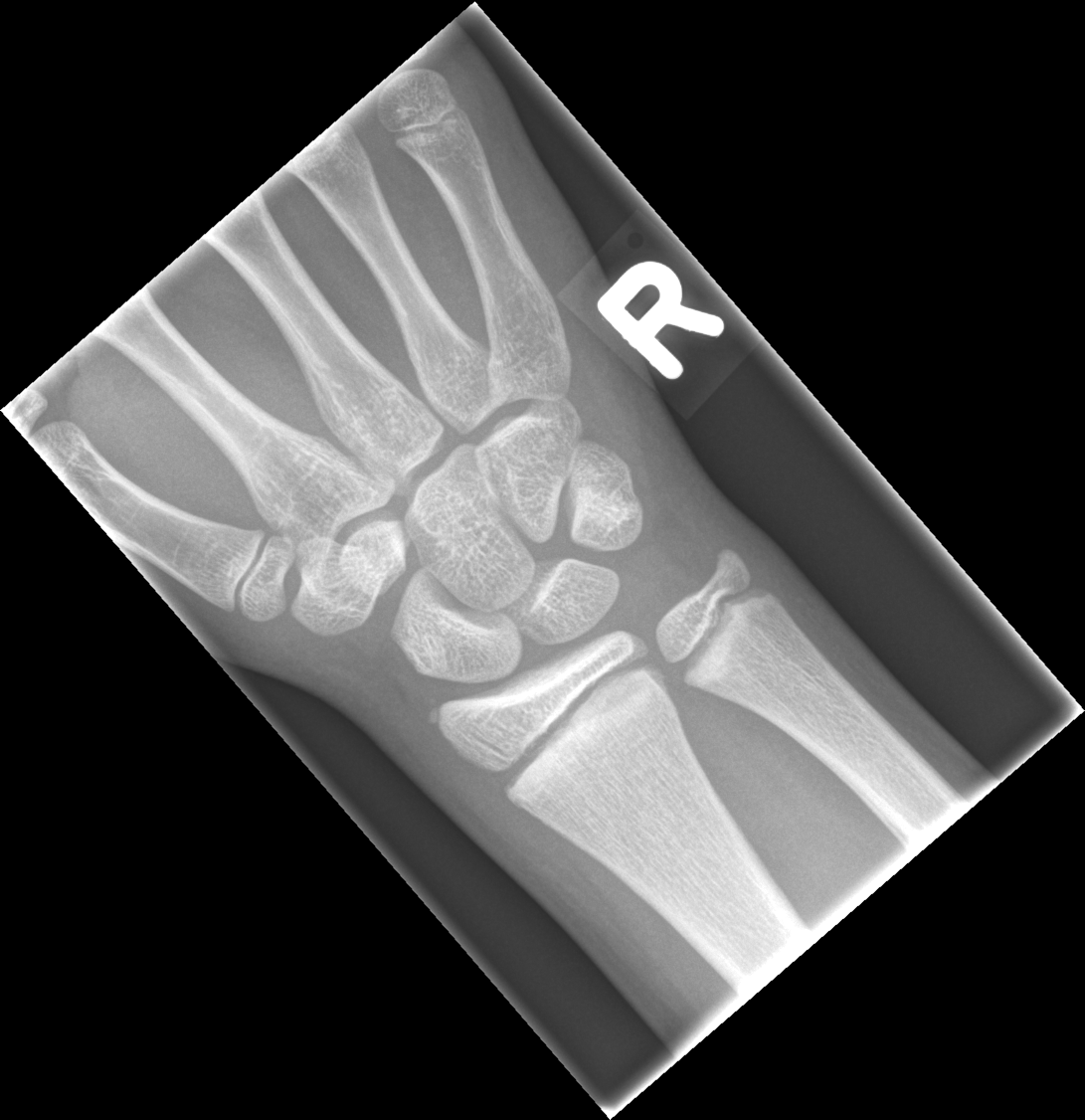
Rt wrist plain film, PA/AP view, age 12.7 y, male —
Fracture = present but not clearly seen in this view
AO classification = 23r-E/1